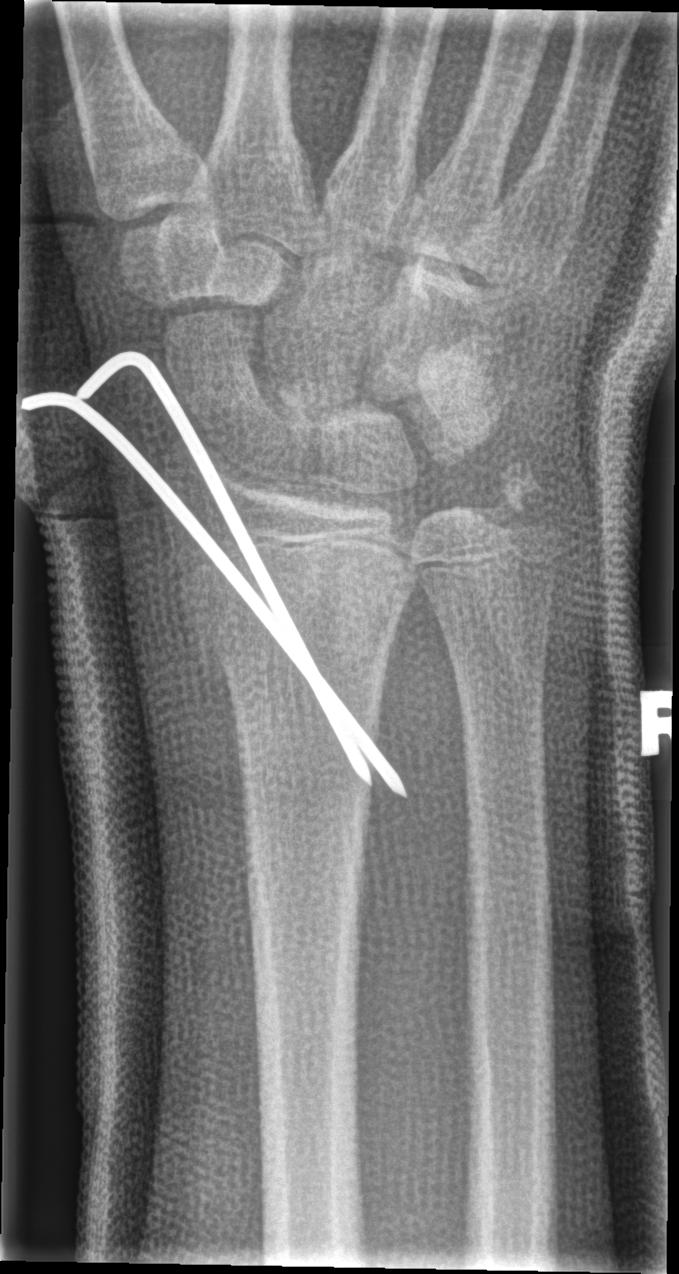
Right wrist plain radiograph of the wrist, AP projection, age 15.5 y, boy, follow-up study, in cast:
FINDINGS — Bone fracture identified at [190, 565, 413, 688] [463, 451, 573, 565]. AO/OTA classification: 23r-M/3.1; 23u-E/7. Hardware identified at [18, 325, 426, 810].